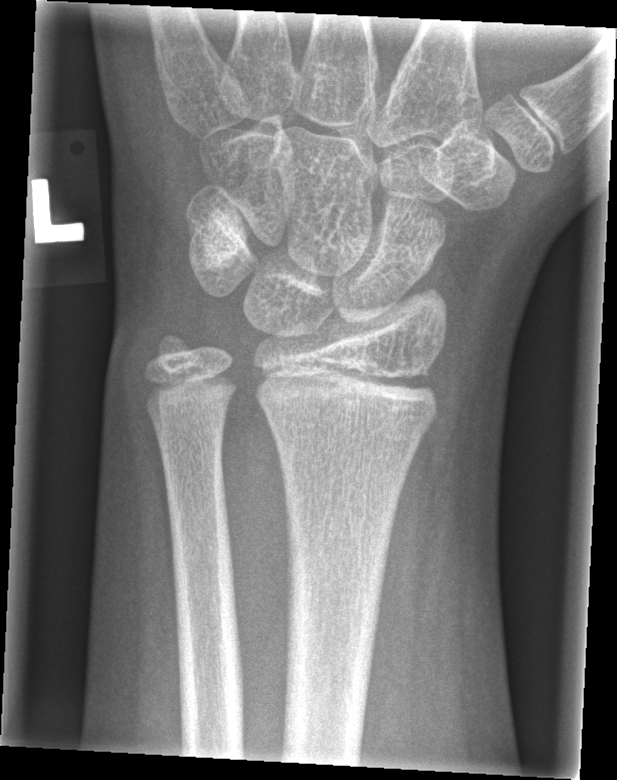 Left wrist XR · frontal view · pediatric patient (male, age 11.6) · Siemens · image 88.8 mm wide · image size 617x780.
Fx = none labeled